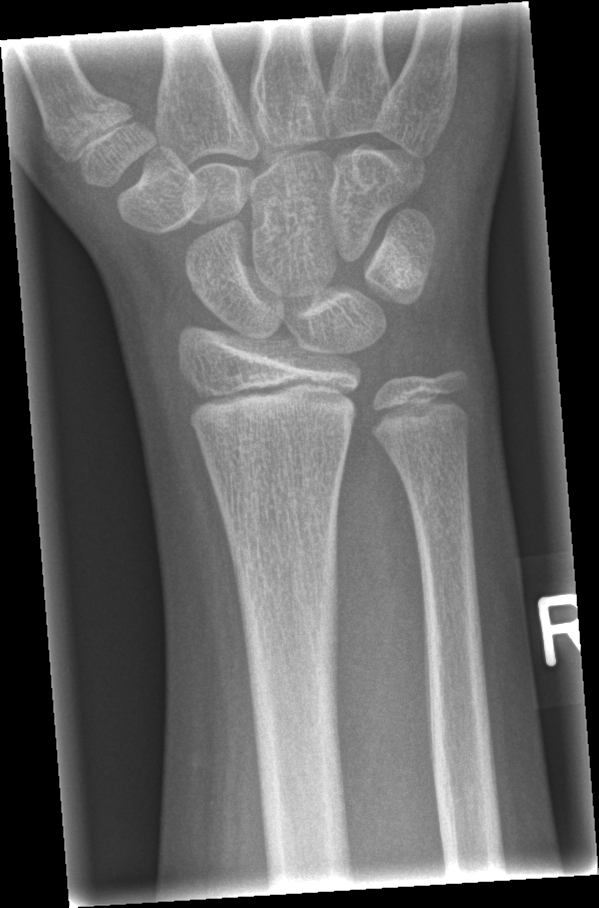 Right wrist plain radiograph of the wrist, posteroanterior view, age 11.7 y, male —
No fracture annotation.